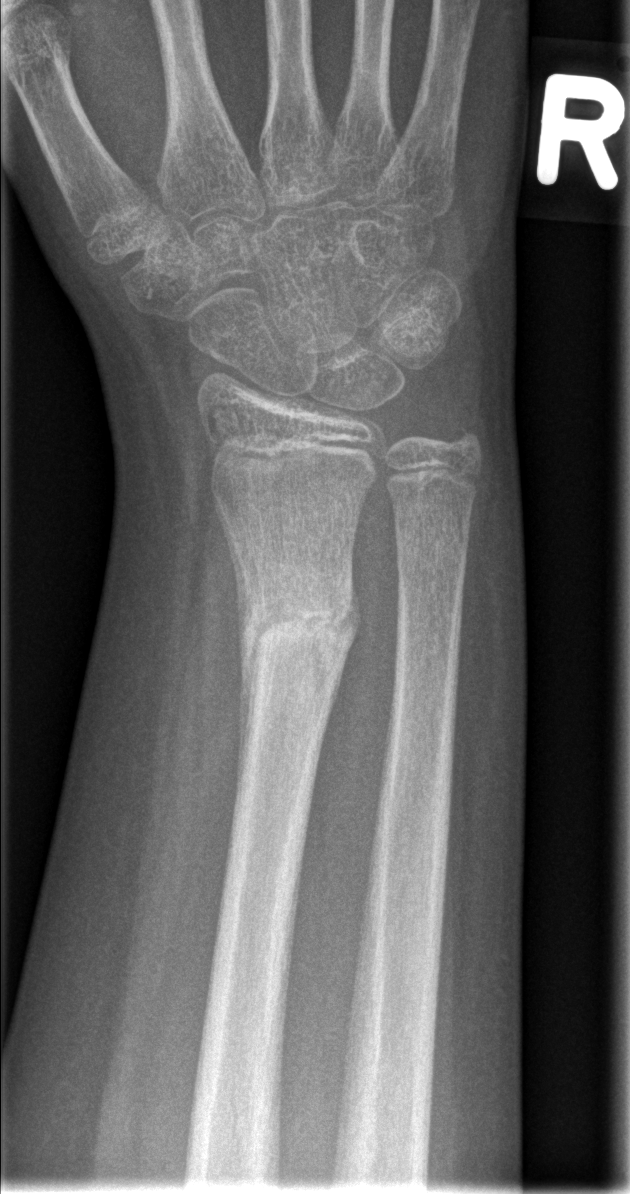 Frontal; Rt wrist radiograph; pediatric patient (girl, age 10.5)
* Bounding boxes in image-pixel xyxy.
* Osteopenia.
* One Fx at (229, 564, 356, 688).
* AO/OTA classification: 23r-M/3.1; 23u-M/2.1; 23u-E/7.
* Periosteal thickening — (213, 497, 257, 801).